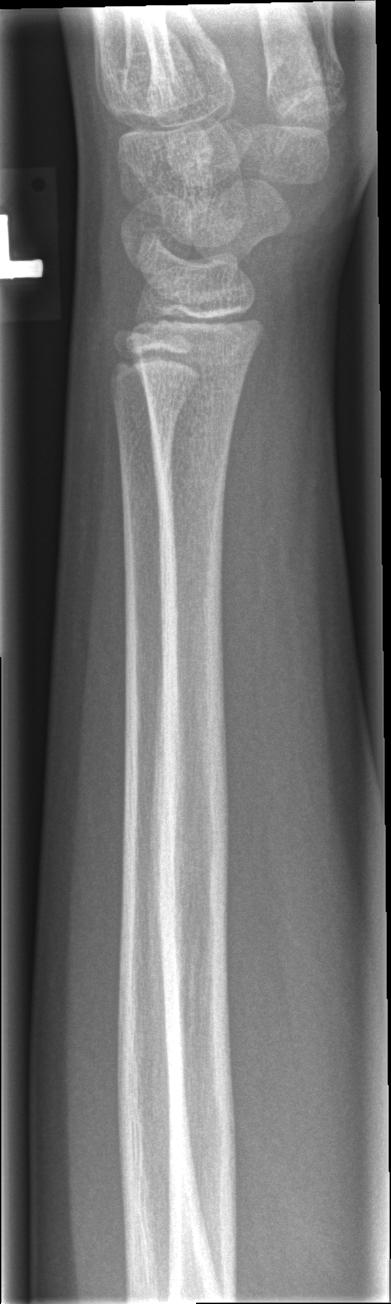 Lat view | Lt wrist X-ray
AO/OTA classification: 23r-M/2.1. One bone fracture at [146, 414, 234, 484].